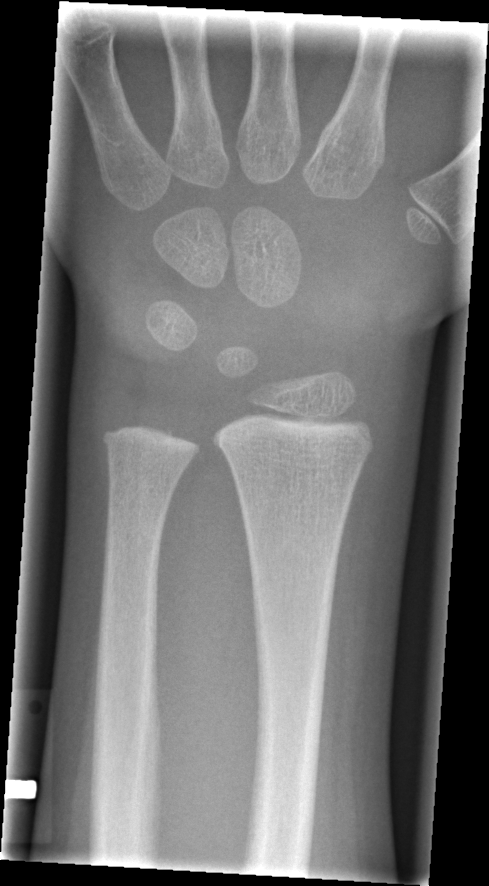 Left wrist radiograph; PA projection; index exam; findings marked uncertain by the reading radiologist
Findings: No fracture bounding box.